Lat view · Lt wrist radiograph · subsequent exam
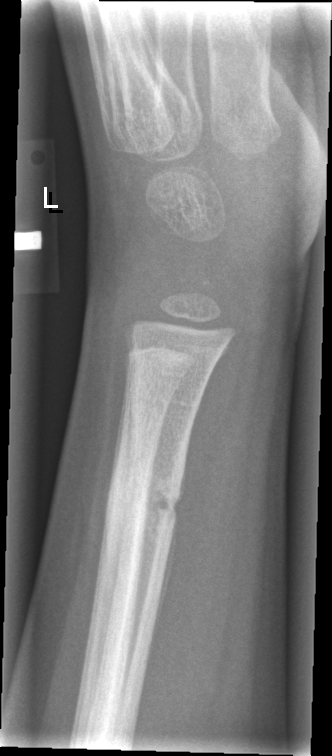

FINDINGS — Bone fracture identified at bbox(100, 467, 190, 544). AO code 23r-M/3.1. Periosteal reaction: bbox(147, 513, 178, 654). Decreased bone density (osteopenia).